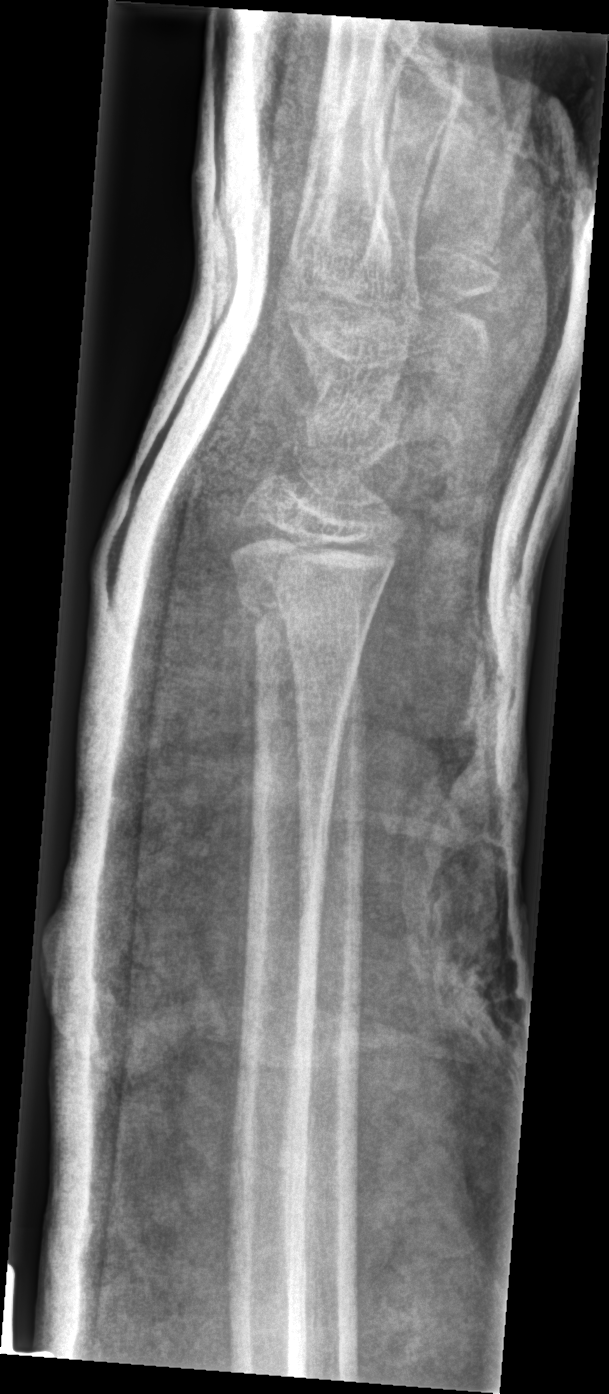

Lat projection · L wrist XR · 9.9y F · detector: Siemens —
* Periosteal new bone identified at [236, 600, 268, 1076].
* AO code 23r-E/2.1; 23u-E/7.
* Fracture identified at [223, 527, 396, 631].